Lat view · right wrist XR · age 12.1 y, female · 410 x 648 px

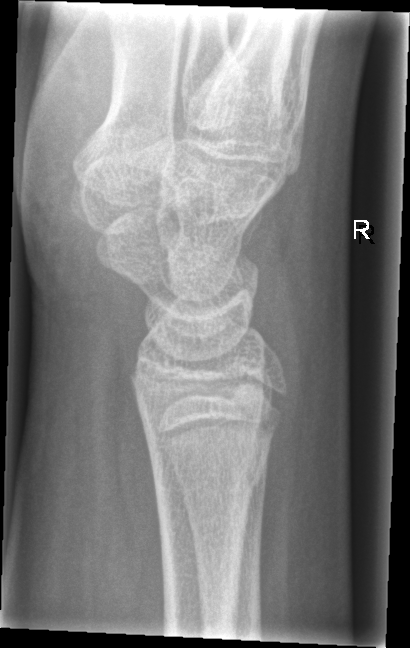 Fracture identified at 148 439 274 503. AO/OTA classification: 23r-M/2.1.